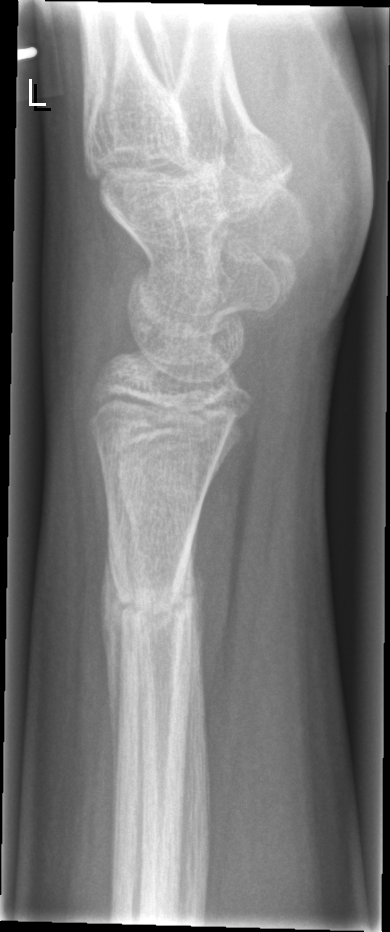

Lat | L pediatric wrist radiograph | detector: Siemens —
• Fracture identified at (left=103, top=558, right=200, bottom=642).
• Osteopenic.
• One periosteal reaction at (left=99, top=546, right=124, bottom=814).